Left wrist plain film | lat projection | girl, 16.2 yo | initial study | 510 by 1224 pixels

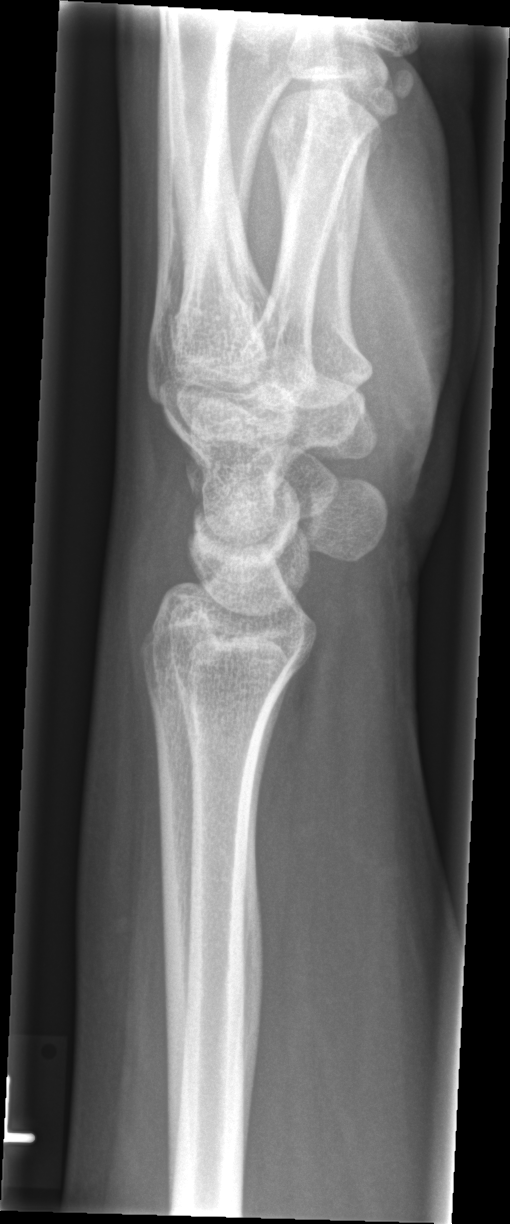 Findings: Fx: none.